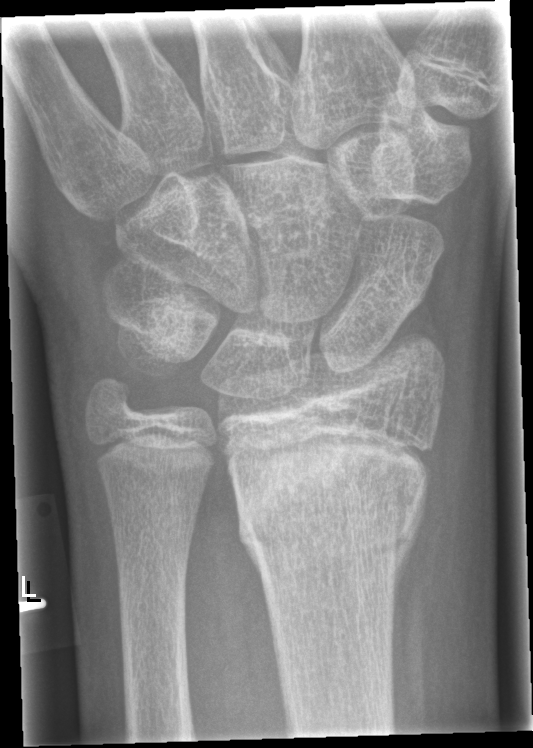
PA projection, left pediatric wrist radiograph, age 15.2 y, boy, follow-up study, image 76.8 mm wide, 533 by 748 pixels.
Findings: (bounding boxes in image-pixel xyxy) Fracture identified at 232 425 430 567
  82 369 137 424. Periosteal new bone identified at 393 468 432 627
  235 497 266 593. Osteopenia.